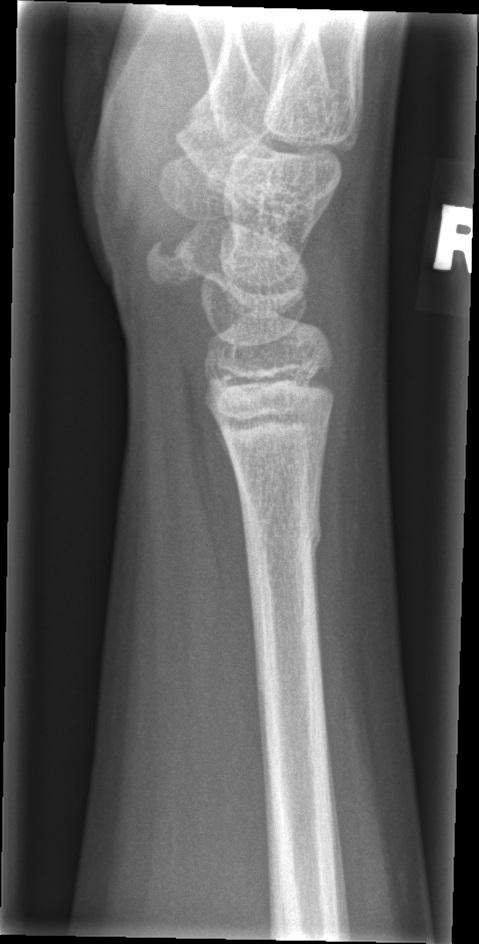 Lateral | wrist plain film | pediatric patient (boy, age 10.4).
(pixel coordinates, top-left origin, xyxy)
Fracture = bbox(237, 501, 328, 572)